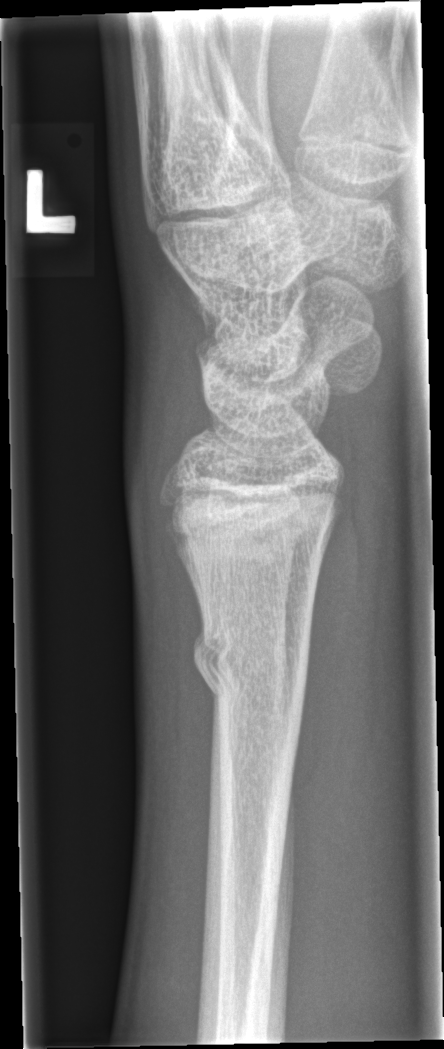
Lt wrist radiograph | lateral view | 14.6y M | initial study | Siemens | 444 x 1049 px.
FINDINGS: (pixel coordinates, top-left origin, xyxy) AO/OTA classification: 23-M/2.1. Pronator sign — <287,467>-<368,814>. Bone fracture: <189,613>-<312,717>.